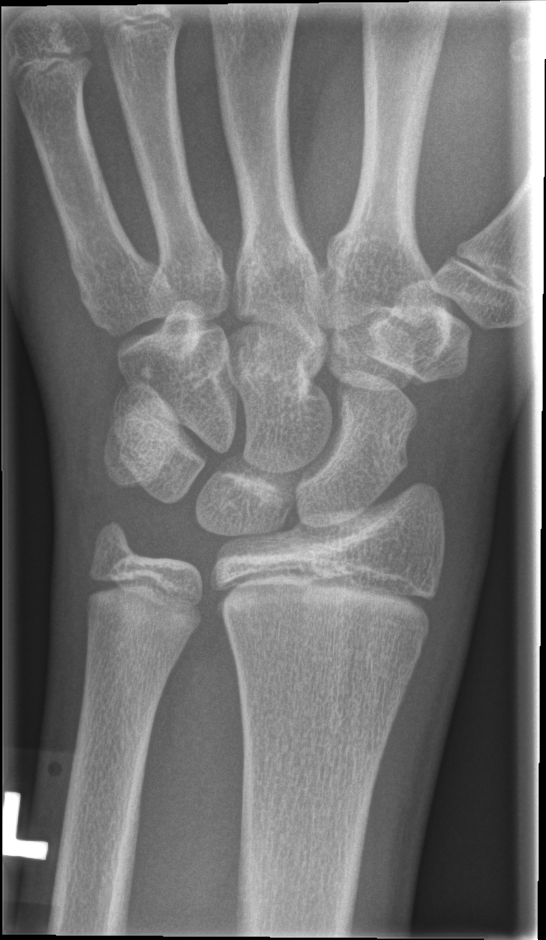 Posteroanterior; L wrist plain film; image size 546x940.
Findings: No fracture annotation.